Lat, Rt pediatric wrist radiograph. 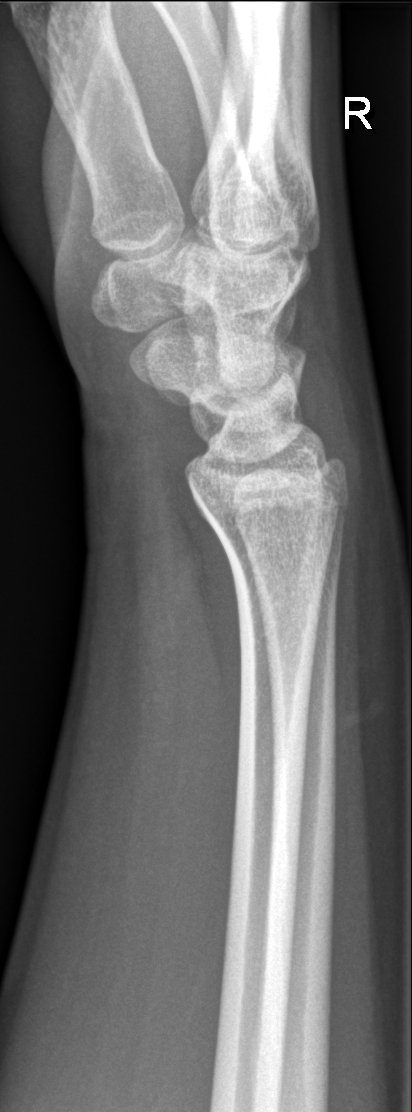

AO code: 23r-M/2.1
bone fracture: present but not clearly seen in this view